Lateral projection | left plain radiograph of the wrist | follow-up study | cast in situ

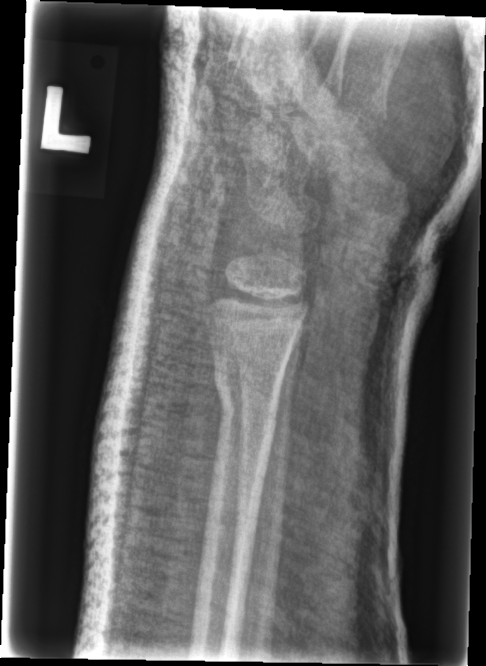

* Fracture classified AO/OTA 23r-M/3.1.
* Fx: bbox(209, 365, 281, 432).